PA/AP; left wrist XR; 15.1y M 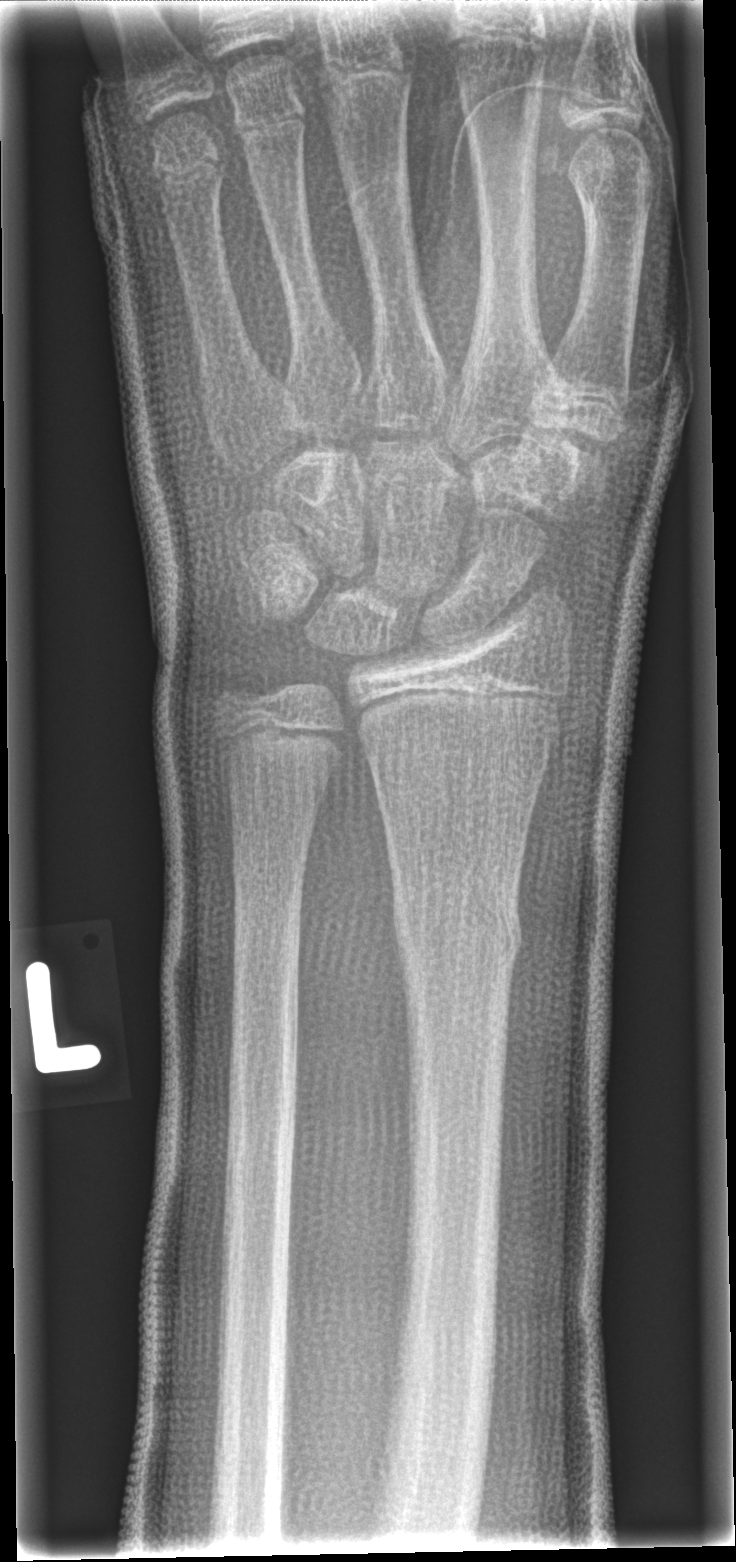
- Boxes as x1,y1,x2,y2 (top-left / bottom-right, pixel units).
- Fx identified at (388, 883, 528, 979).
- Fracture classified AO/OTA 23-M/2.1.